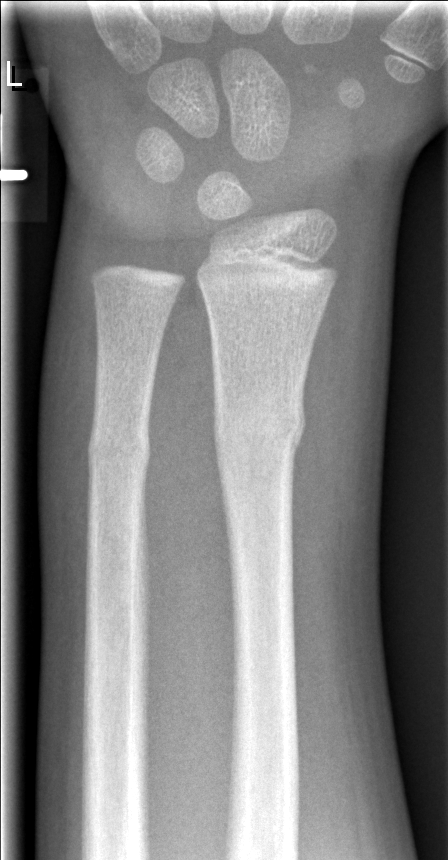 Left wrist radiograph | posteroanterior view | boy, 7.2 yo:
Fracture: 210,390,309,458; 85,424,152,479
AO classification: 23-M/2.1